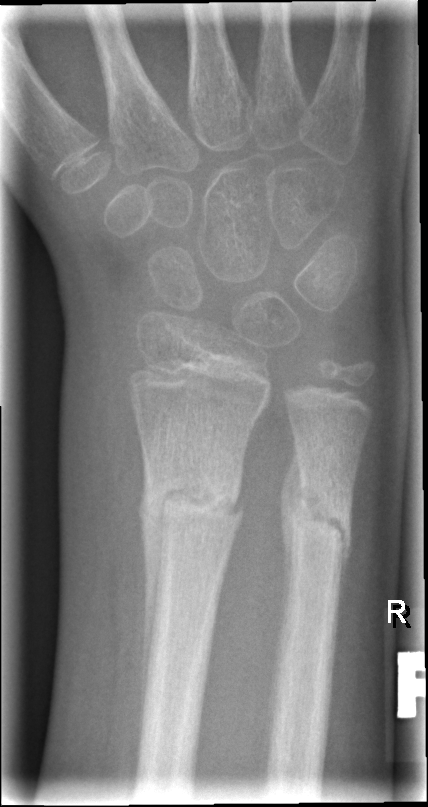
Posteroanterior projection; right wrist plain radiograph of the wrist; Siemens; 61.6 mm image width
(pixel coordinates, top-left origin, xyxy)
Q: Is there osteopenia?
A: Decreased bone density (osteopenia)
Q: Is there a fracture?
A: Fx — 136,456,247,554; 277,465,358,578
Q: AO code?
A: AO code 23-M/3.1
Q: Any periosteal thickening?
A: Three periosteal thickening at 138,451,163,727; 279,434,304,637; 332,526,351,657